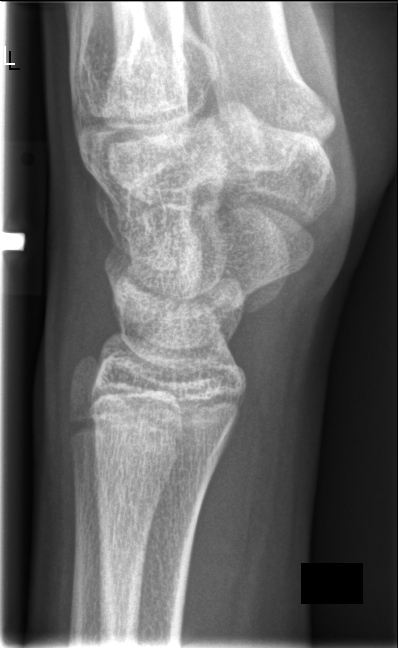

L wrist plain film · lat · 14y M
Fracture = none labeled